Lt wrist plain film; PA/AP; 16.9-year-old female; presentation radiograph; image 95.3 mm wide —
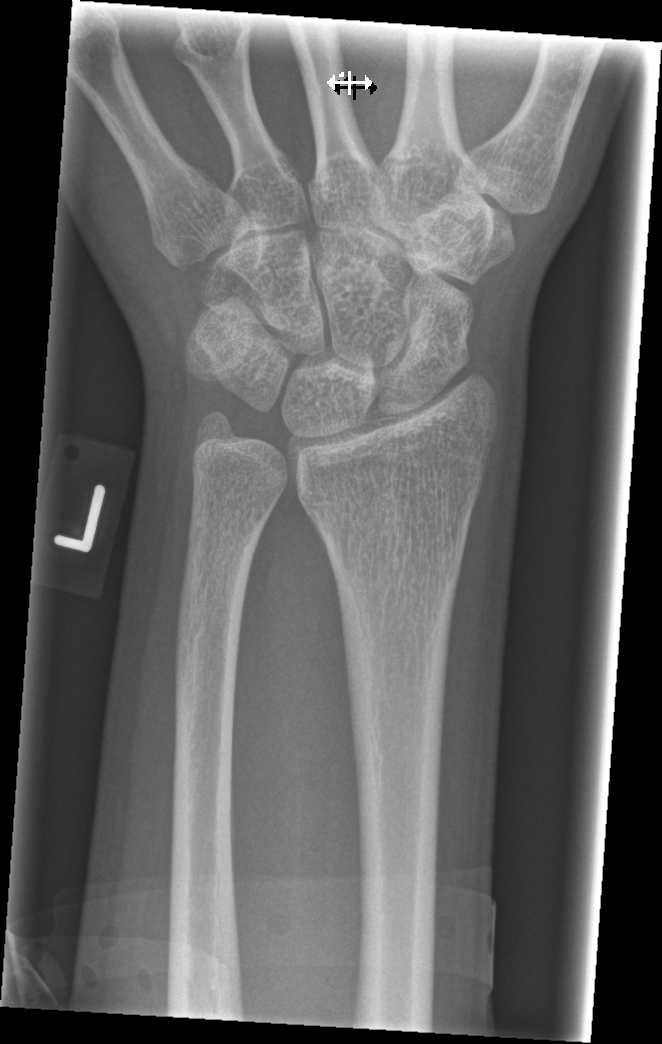 No fracture bounding box.